Right wrist pediatric wrist radiograph, lat projection, female, 15.1 yo, Siemens.
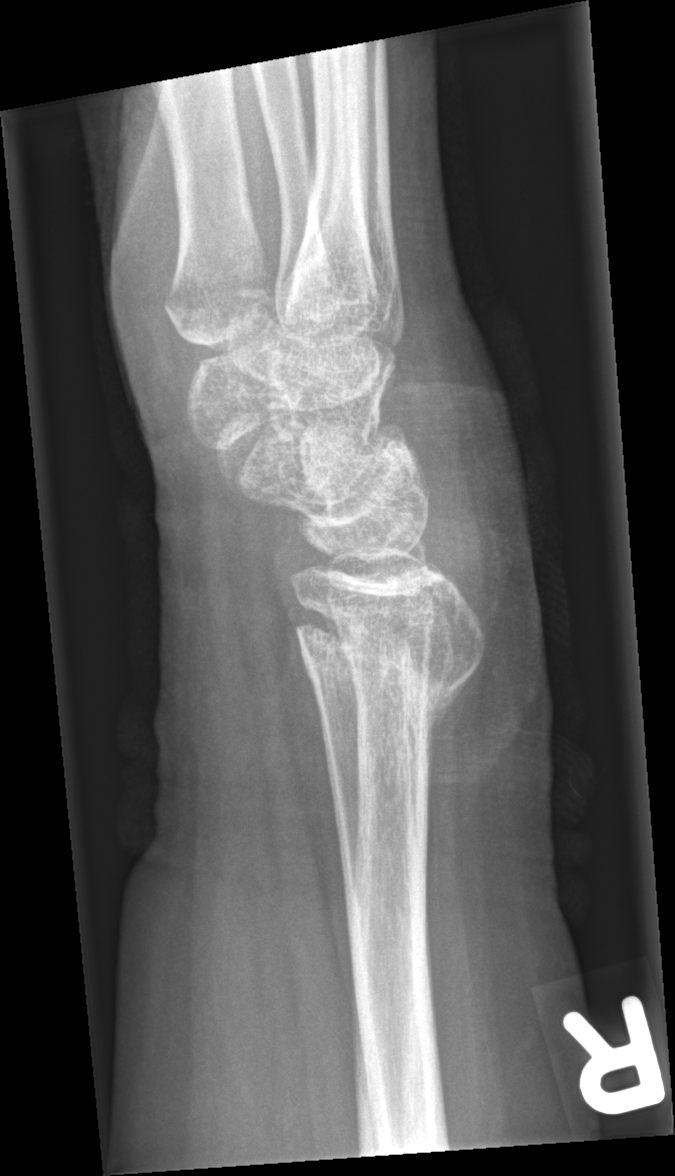
Boxes as x1,y1,x2,y2 (top-left / bottom-right, pixel units). Reduced bone mineral density. Fracture: (left=290, top=579, right=485, bottom=731).